Posteroanterior projection; R wrist plain film; presentation radiograph —

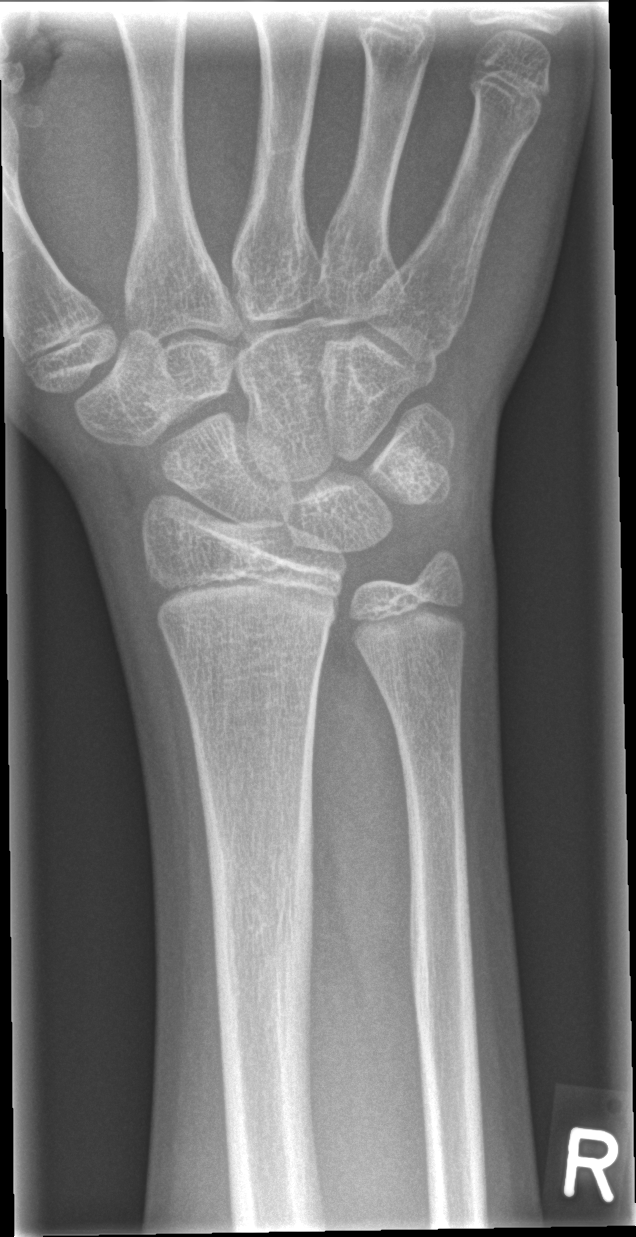
Bone fracture: none labeled